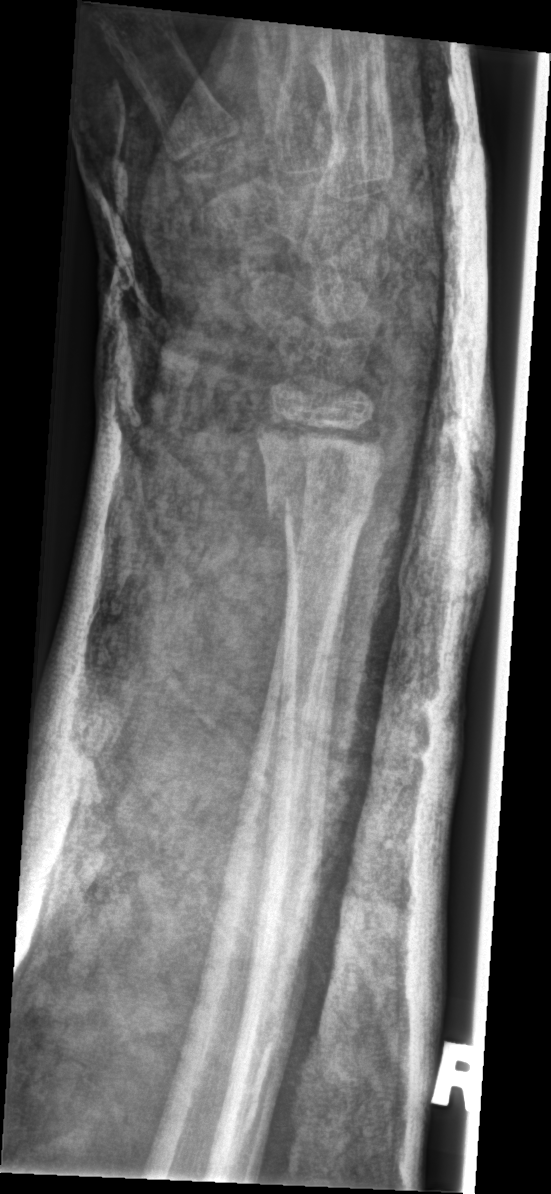
Rt pediatric wrist radiograph, lat, 7.6y F, follow-up, in cast:
One fracture at (left=260, top=478, right=374, bottom=545). AO code 23r-M/3.1; 23u-M/2.1.